Lt wrist X-ray, posteroanterior view, index exam: 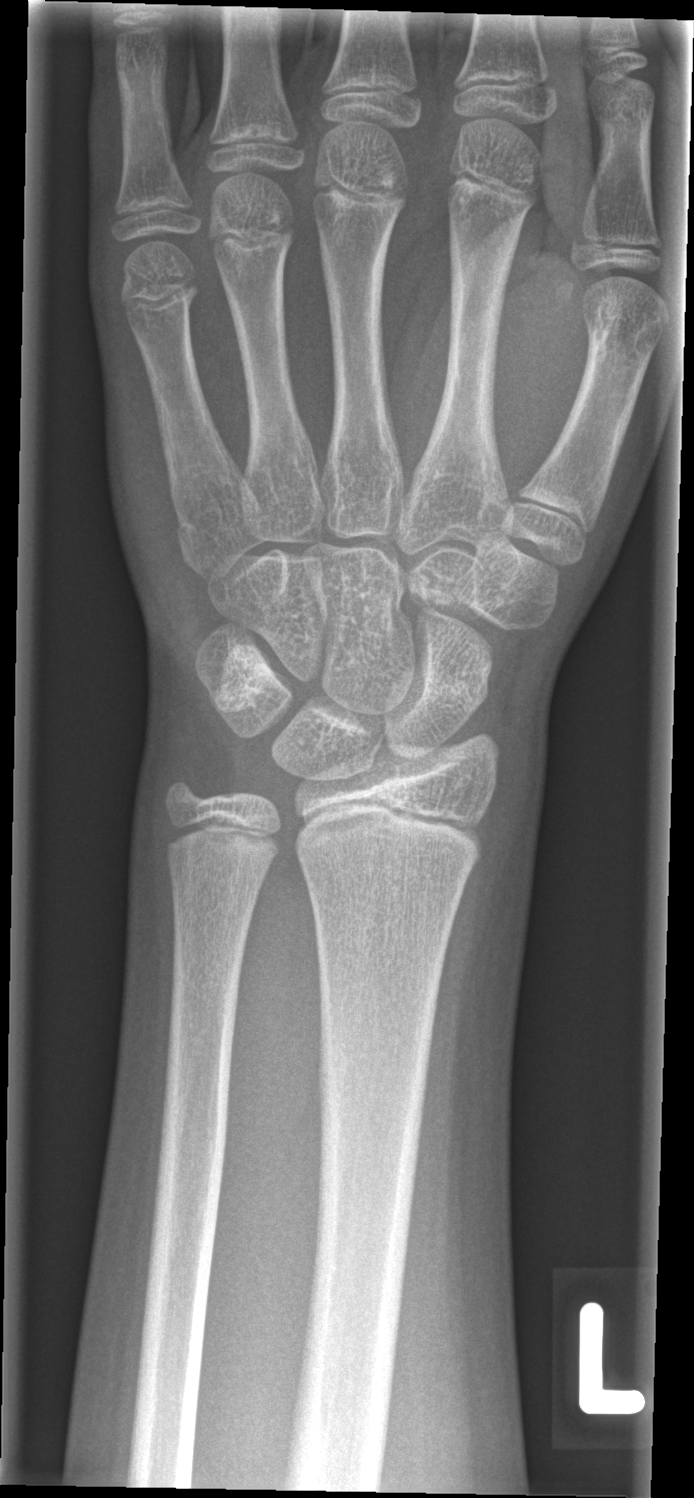 fracture = none labeled